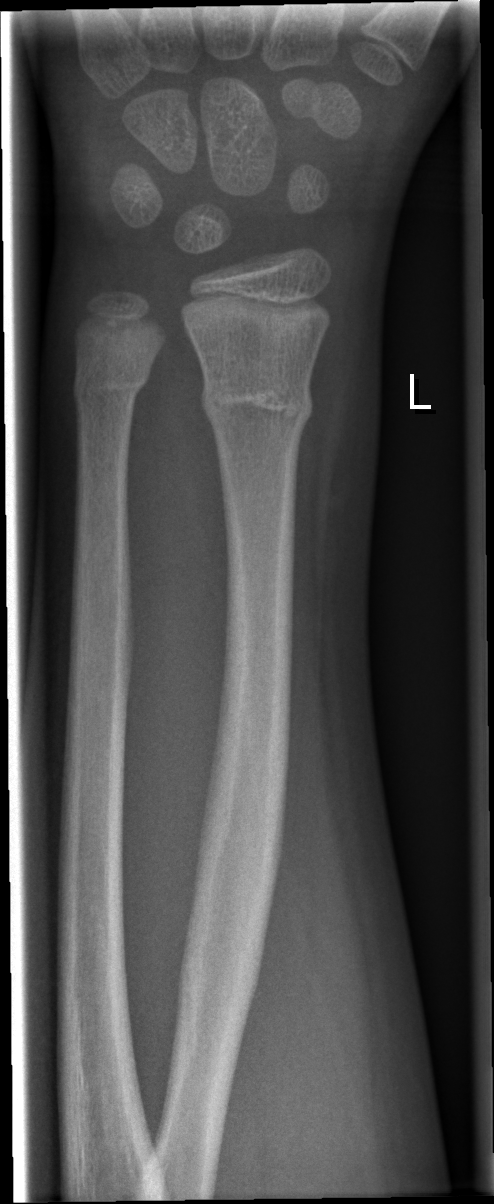 L wrist plain film, posteroanterior projection, Siemens —
Boxes as x1,y1,x2,y2 (top-left / bottom-right, pixel units). Fracture classified AO/OTA 23-M/2.1. Two fractures at <198,367>-<317,441> <69,364>-<152,414>.